Lat projection | right plain radiograph of the wrist | 7.1y M | detector: Siemens

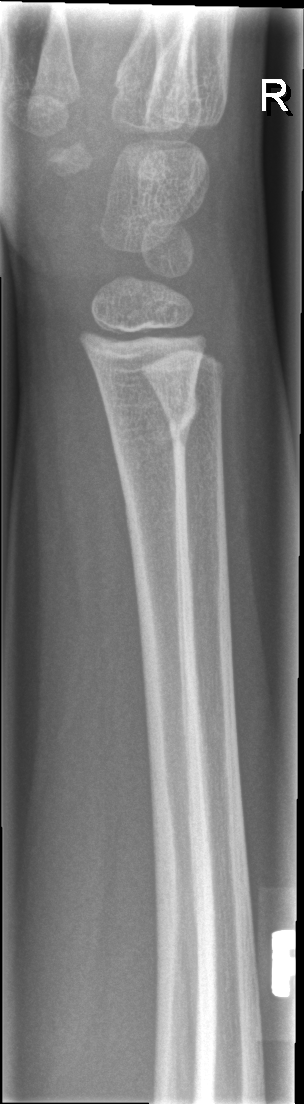
{"_coords": "pixel coordinates, top-left origin, xyxy", "fracture": "1 @ <102,387>-<202,447>", "ao": "23r-M/2.1"}